Right wrist plain film · lateral · 4.2y M —
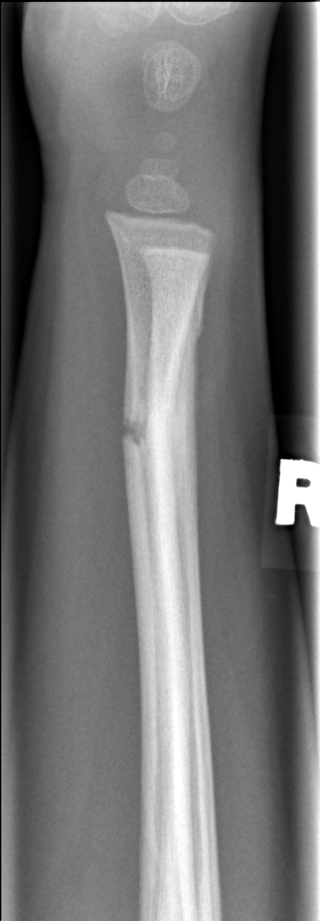

(coordinates are [x1, y1, x2, y2] in image pixels)
Q: What is the AO/OTA classification?
A: Fracture classified AO/OTA 23r-M/3.1; 23u-M/2.1
Q: Is there a fracture?
A: Fracture: (left=119, top=397, right=180, bottom=470) (left=149, top=298, right=209, bottom=352)